Rt wrist XR, lat view, boy, 14.2 yo. 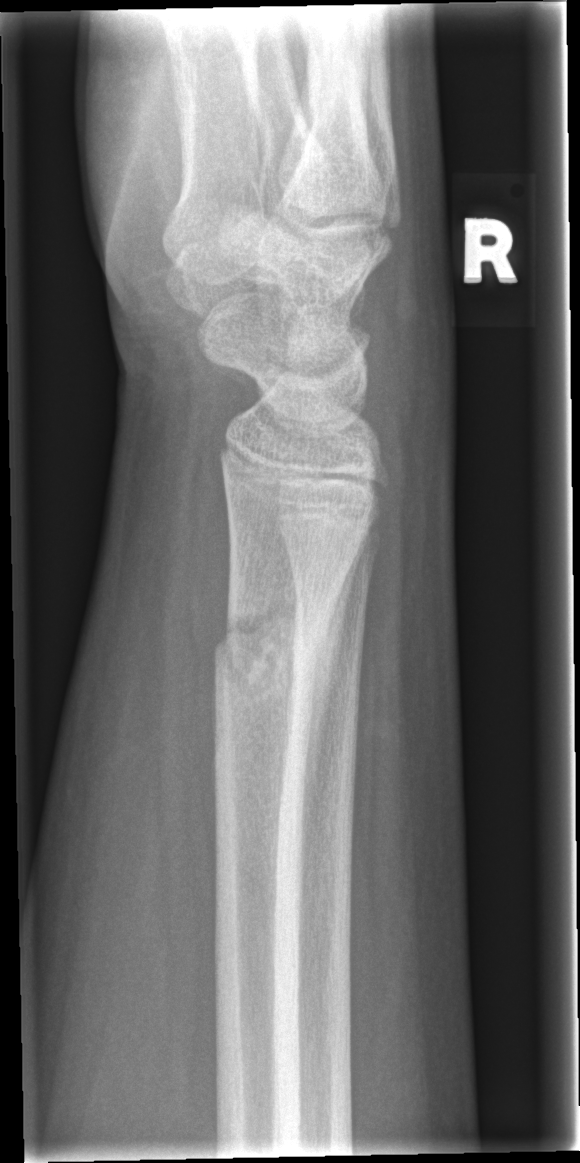 Findings: (pixel coordinates, top-left origin, xyxy) Fracture classified AO/OTA 23r-M/3.1; 23u-E/7. Decreased bone density (osteopenia). Periosteal thickening — (left=300, top=524, right=374, bottom=857). One Fx at (left=205, top=590, right=342, bottom=702).